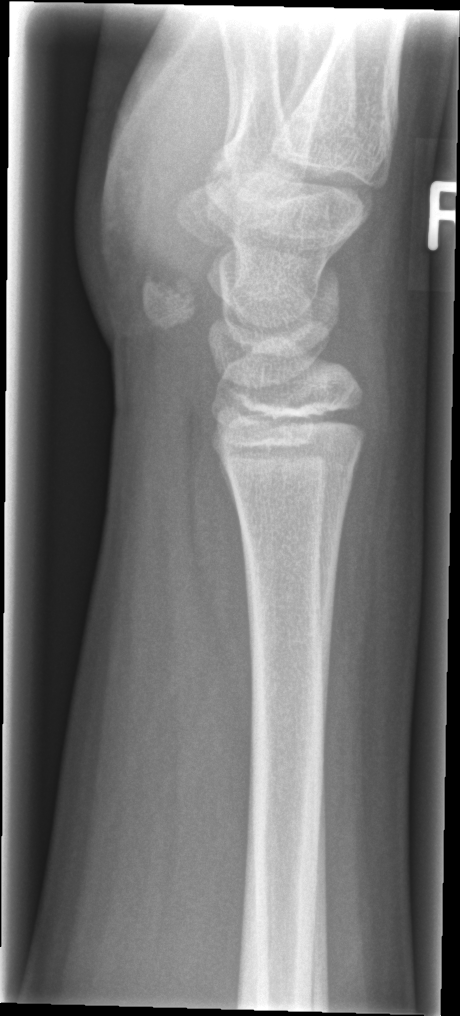
Right wrist plain radiograph of the wrist, lateral, 460 x 1016 px:
Fx: none labeled